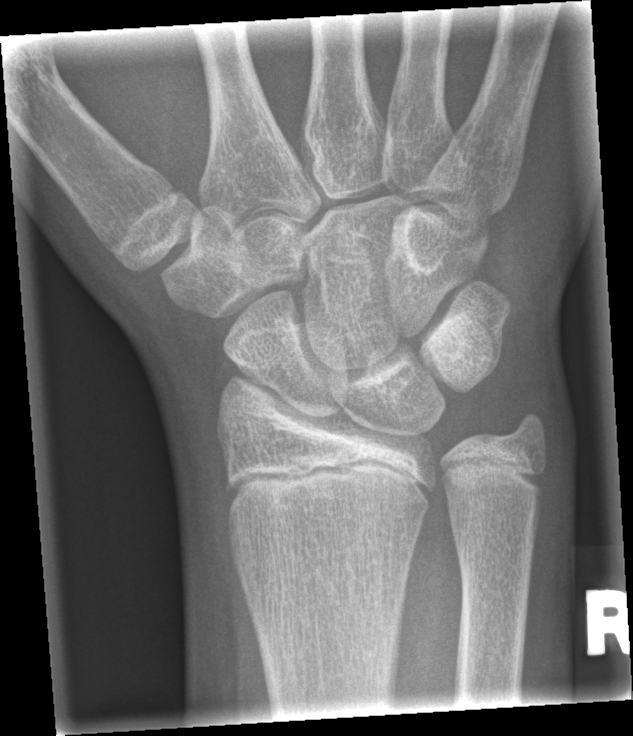
Right wrist plain film | PA | presentation radiograph | image size 633x736:
fracture: none labeled